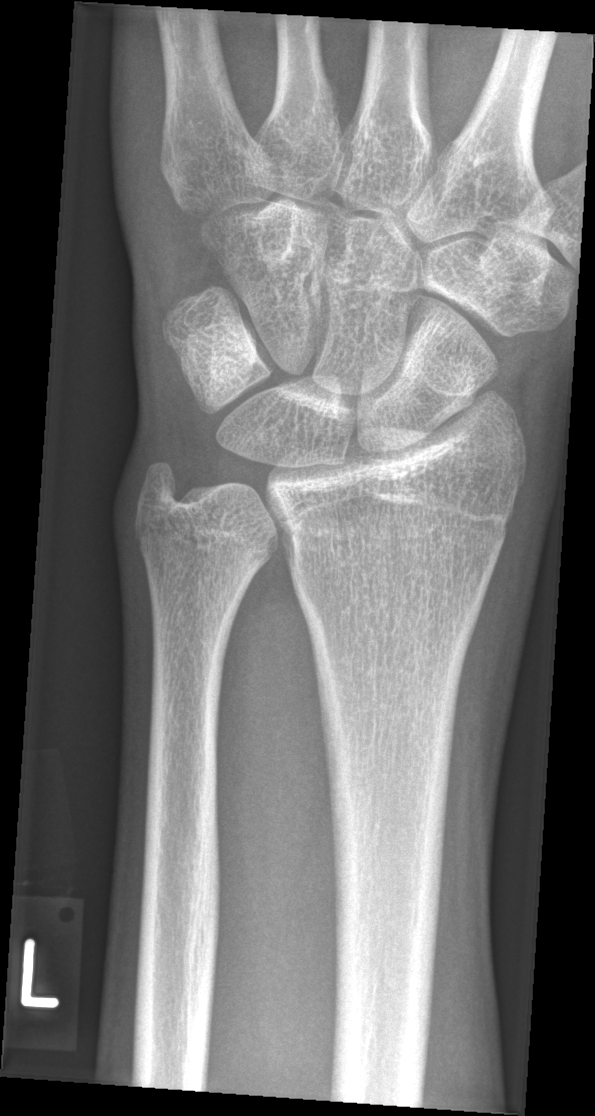
Lt pediatric wrist radiograph; AP view; index exam
Fracture: none labeled